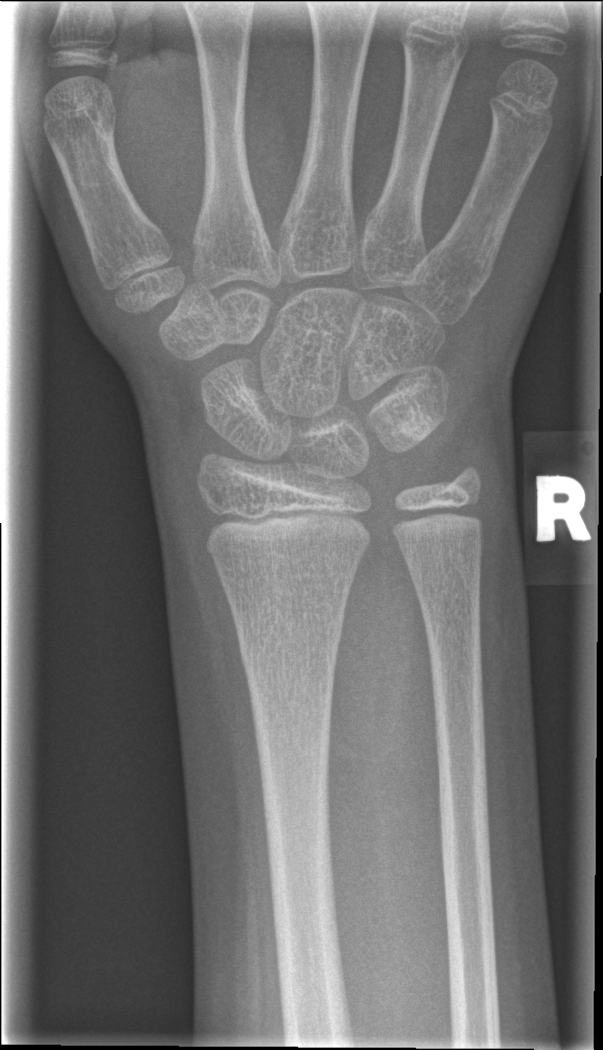

Posteroanterior view; right plain radiograph of the wrist; index exam:
• Fx — 232 613 347 681.
• AO code 23r-M/2.1.